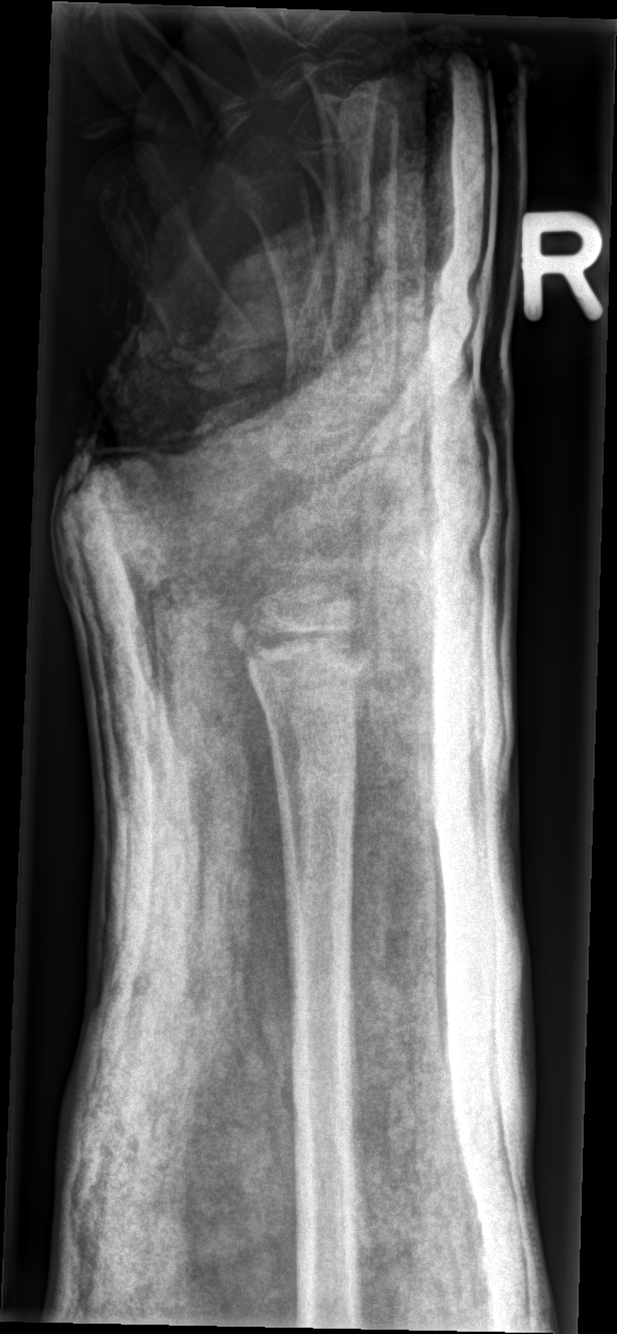
Right wrist plain radiograph of the wrist; lateral; subsequent exam:
Pixel coordinates, top-left origin, xyxy. Fracture classified AO/OTA 23r-E/2.1; 23u-M/2.1. One bone fracture at 238 618 378 705.